Lateral projection · left pediatric wrist radiograph · 512 by 1098 pixels.
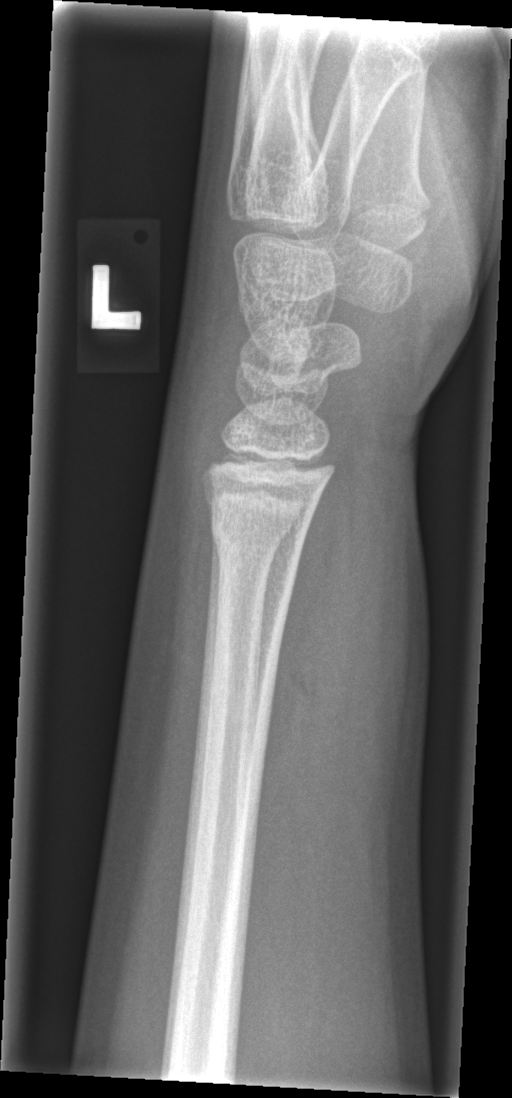

- Boxes as x1,y1,x2,y2 (top-left / bottom-right, pixel units).
- Fracture: [207, 502, 308, 561].
- Pronator sign: [257, 466, 360, 839].
- Fracture classified AO/OTA 23r-M/2.1.